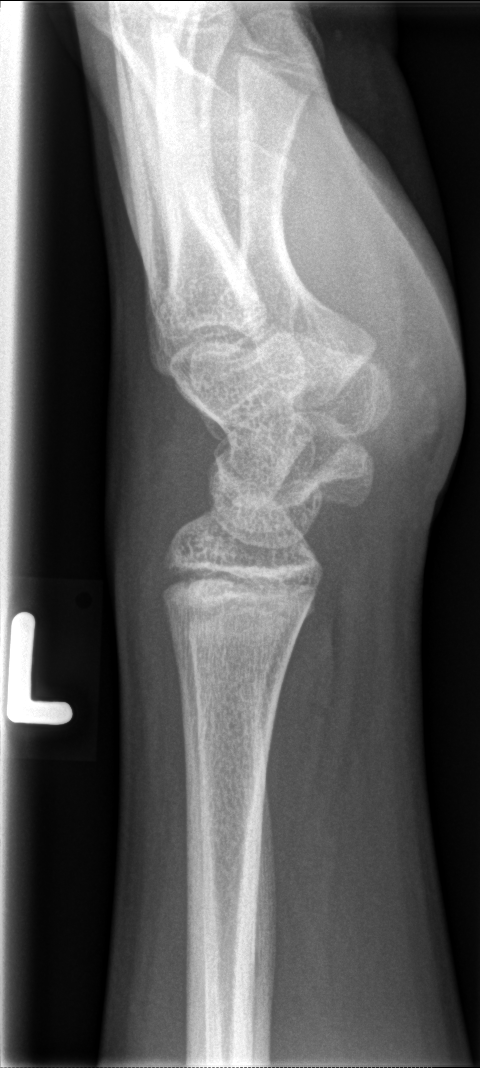

Lateral; Lt wrist XR.
FINDINGS — No fracture labeled.